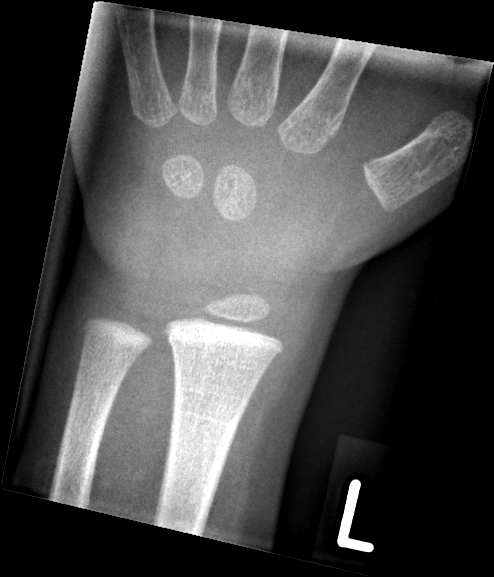
Posteroanterior | Lt wrist XR | acquired on Siemens
* No fracture annotation.